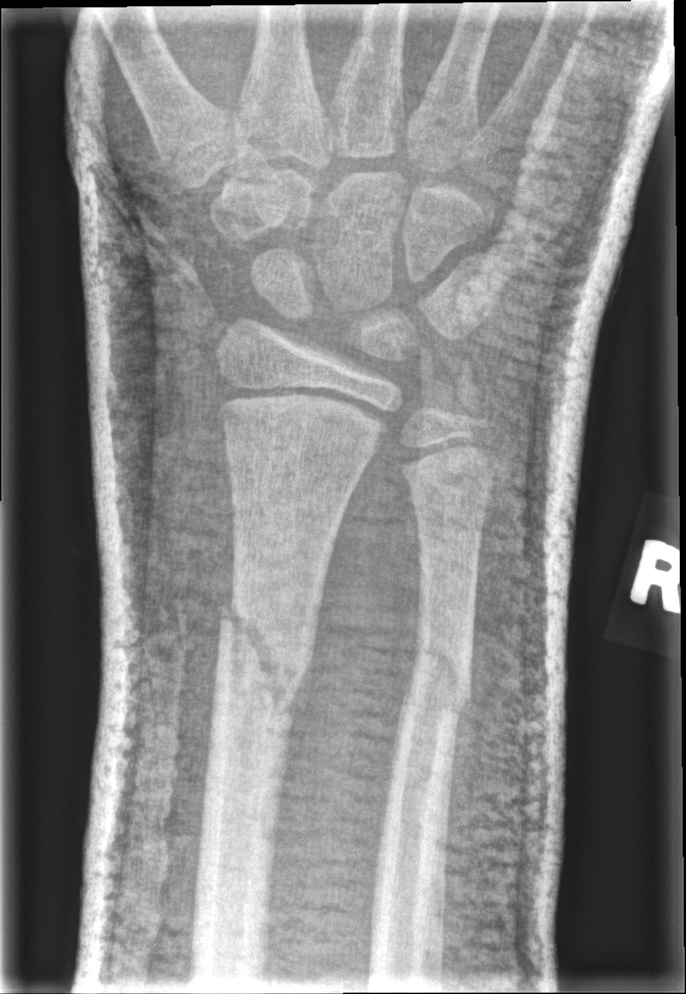 AP projection · R wrist radiograph · cast in situ.
Two bone fractures at 210,588,320,744; 400,631,475,740.